Posteroanterior view · left wrist radiograph · 16y M · follow-up · in cast · 647x894:
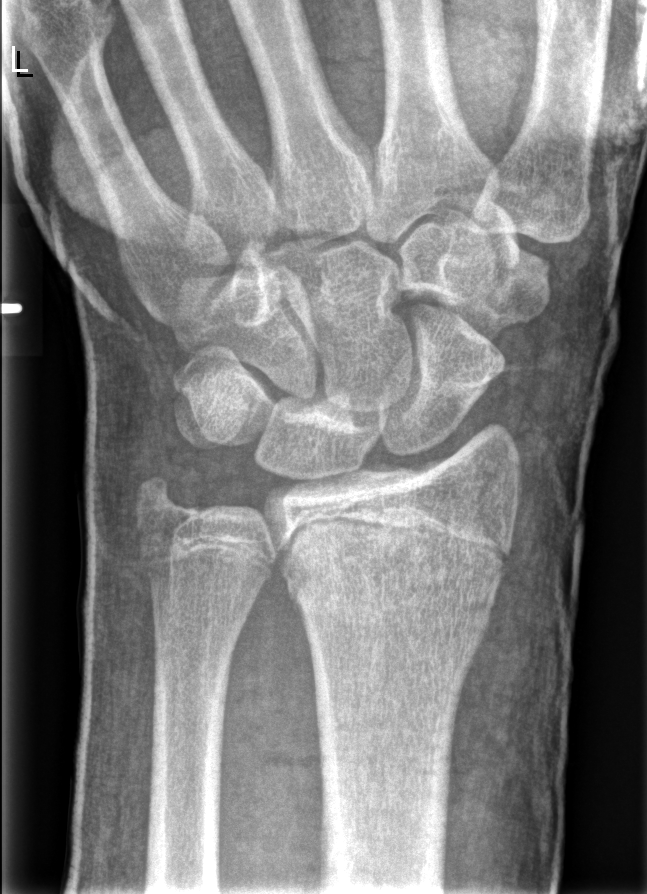 - AO/OTA classification: 23r-E/2.1; 23u-E/7.
- Fracture: bbox(276, 521, 504, 629); bbox(129, 493, 201, 547).